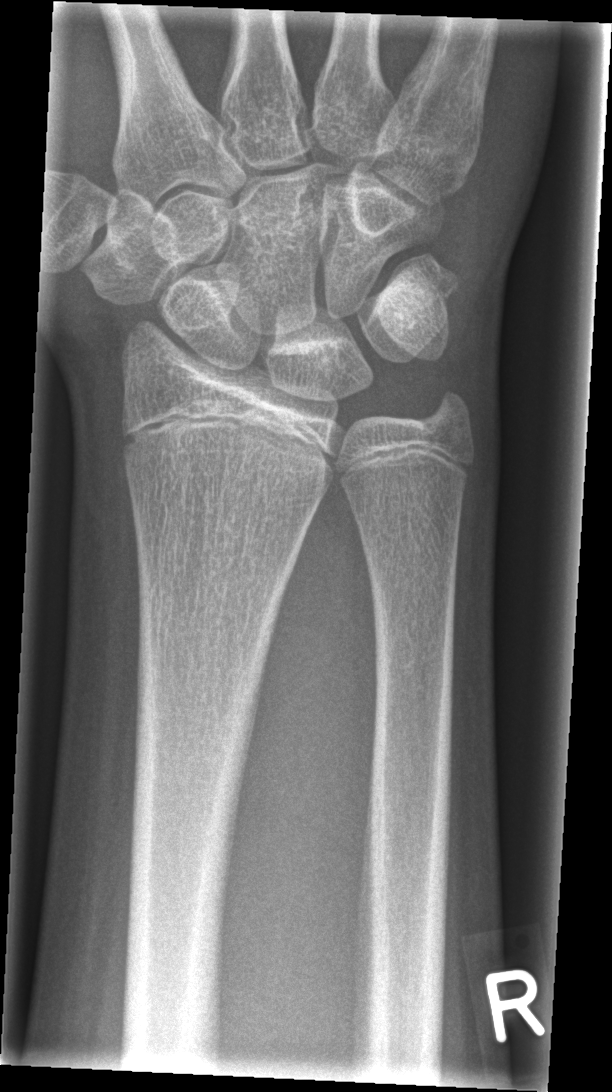 R wrist XR; frontal projection; age 13.8 y, girl.
FINDINGS — AO code 23r-M/2.1. Fx present but not clearly seen in this view.